Left plain radiograph of the wrist | posteroanterior projection | 13.4y M | initial study 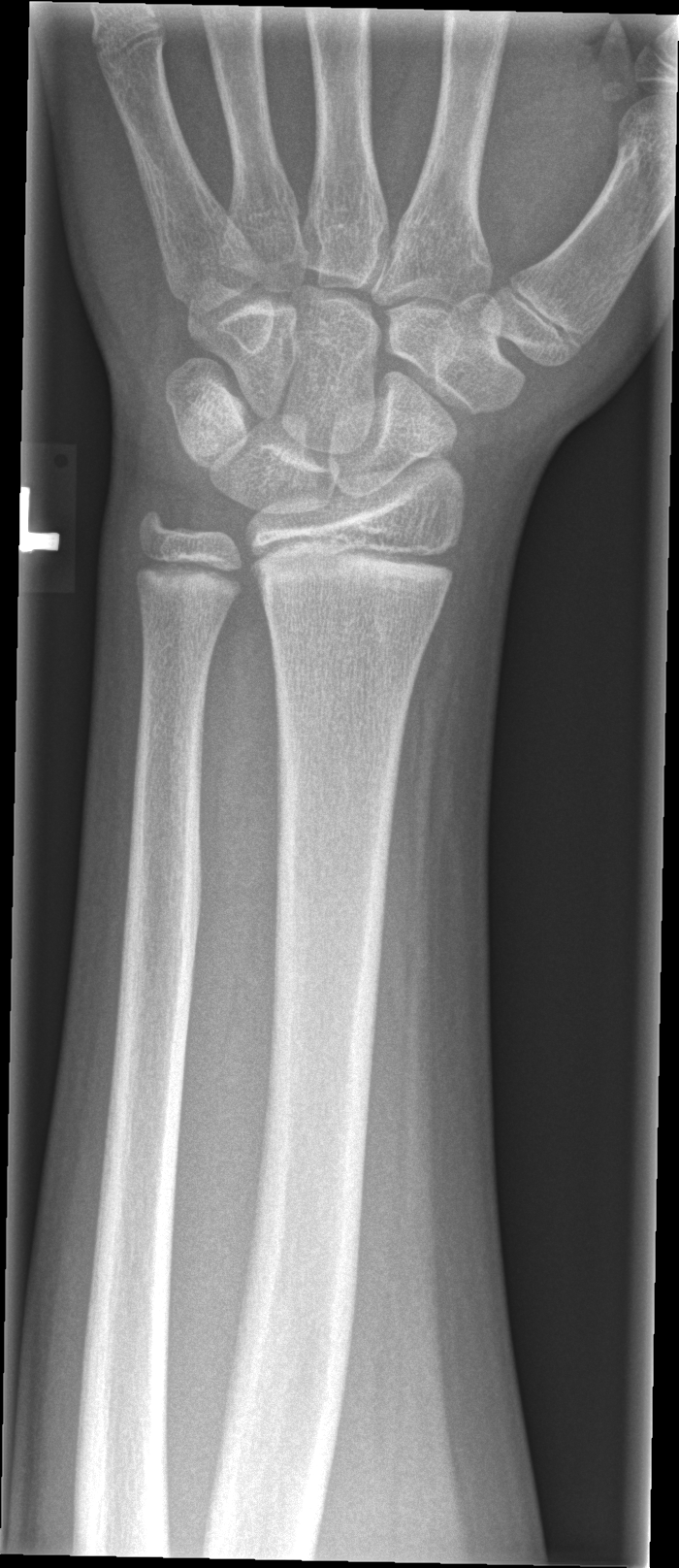 bone fracture = none labeled